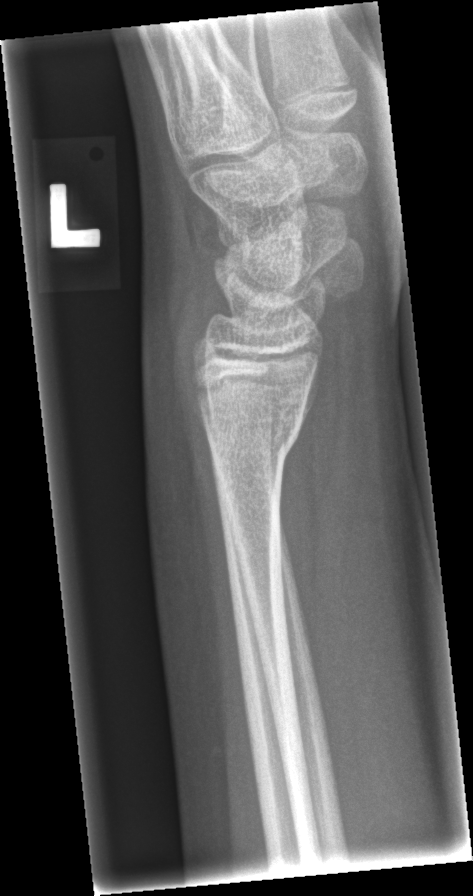

Lat view, L plain radiograph of the wrist, pediatric patient (girl, age 12.5)
FINDINGS — One bone fracture at 201 409 306 478. AO/OTA classification: 23r-M/2.1.